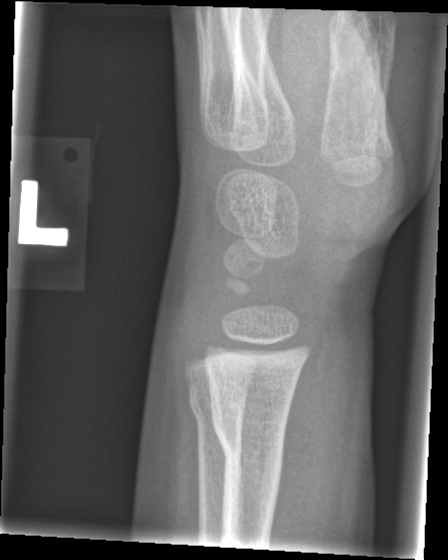 Lateral projection · left plain radiograph of the wrist · male, 5.3 yo —
Fracture = 208,405,287,476; 188,384,247,429
AO/OTA = 23-M/2.1